Lateral view | right wrist radiograph | girl, 15 yo | presentation radiograph | image width 72.7 mm: 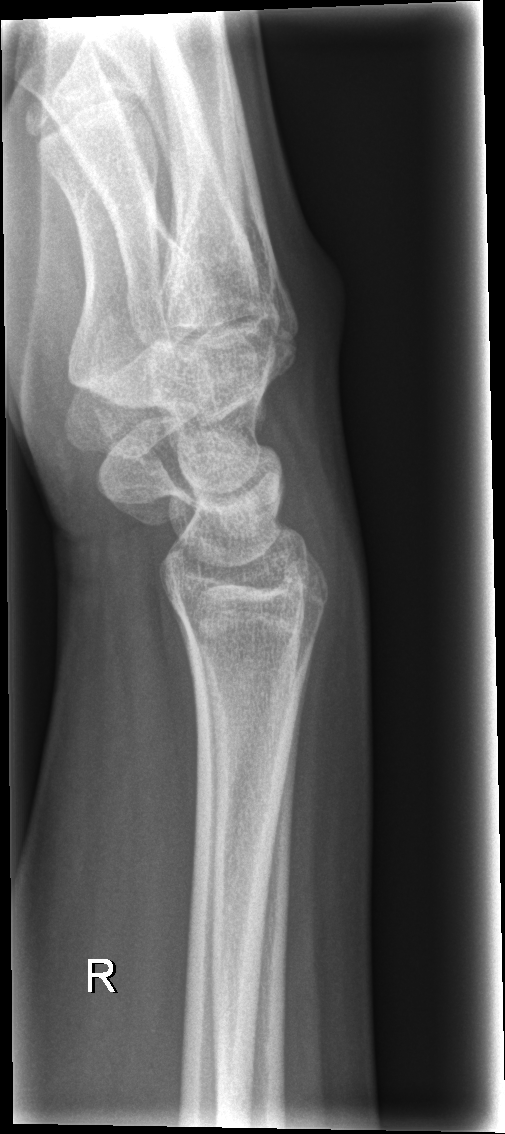 fracture: none labeled